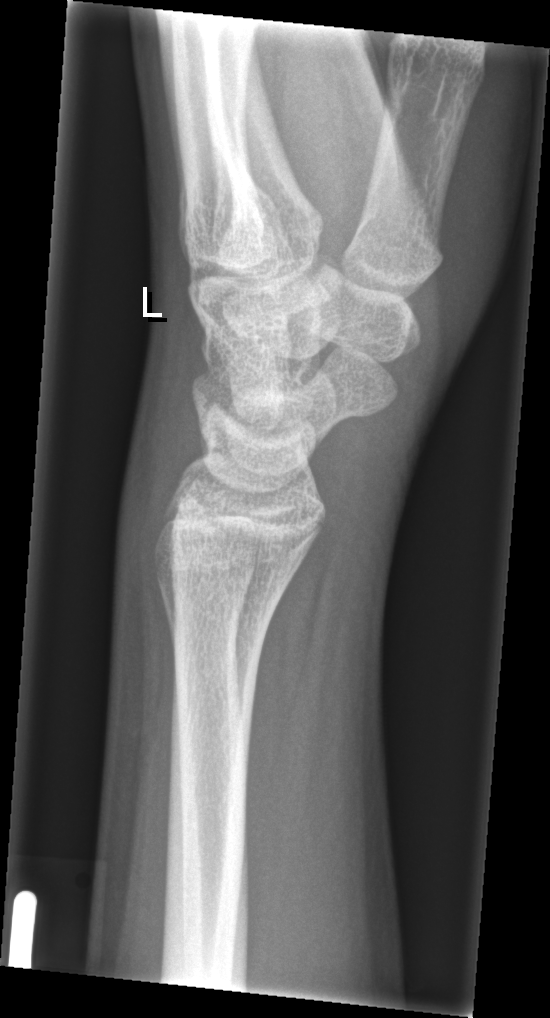 Left wrist XR | lat | pediatric patient (girl, age 15.6) | 79.2 mm image width.
fracture: none labeled